Right wrist plain film; posteroanterior view; age 11.7 y, girl; detector: Siemens: 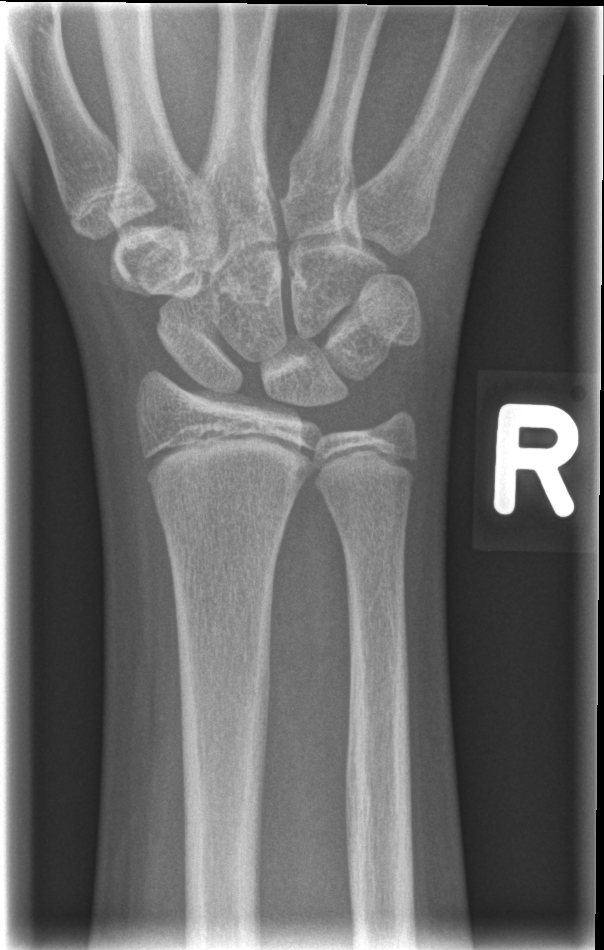
fracture = present but not clearly seen in this view
AO code = 23r-M/2.1